Posteroanterior | Lt wrist X-ray | acquired on Siemens | 597 x 1186 px:

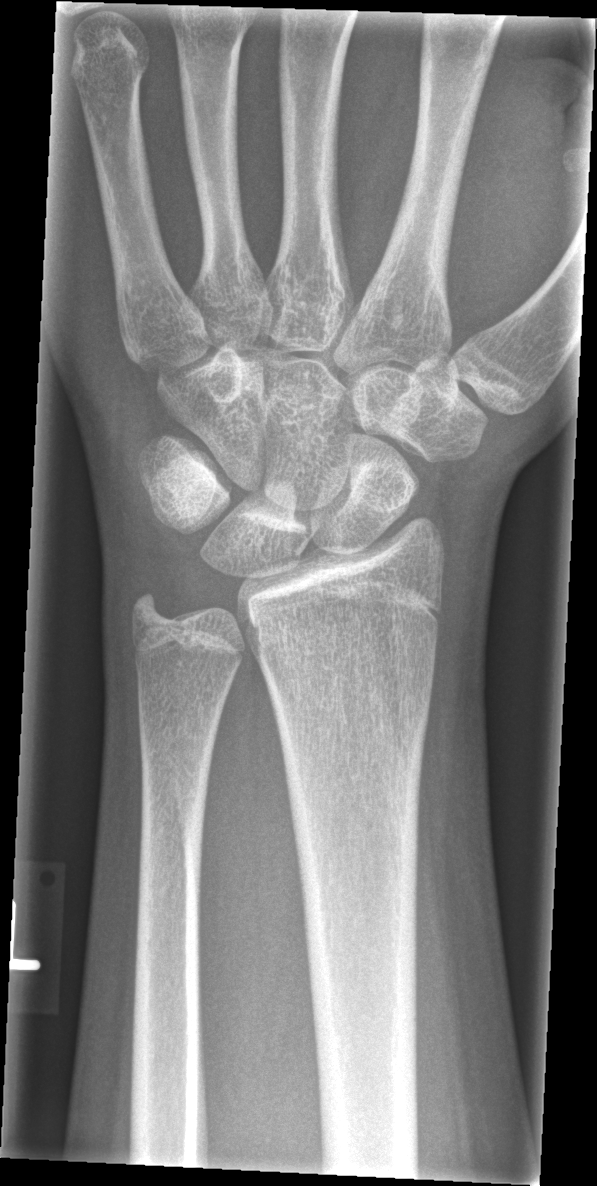

fracture: none labeled